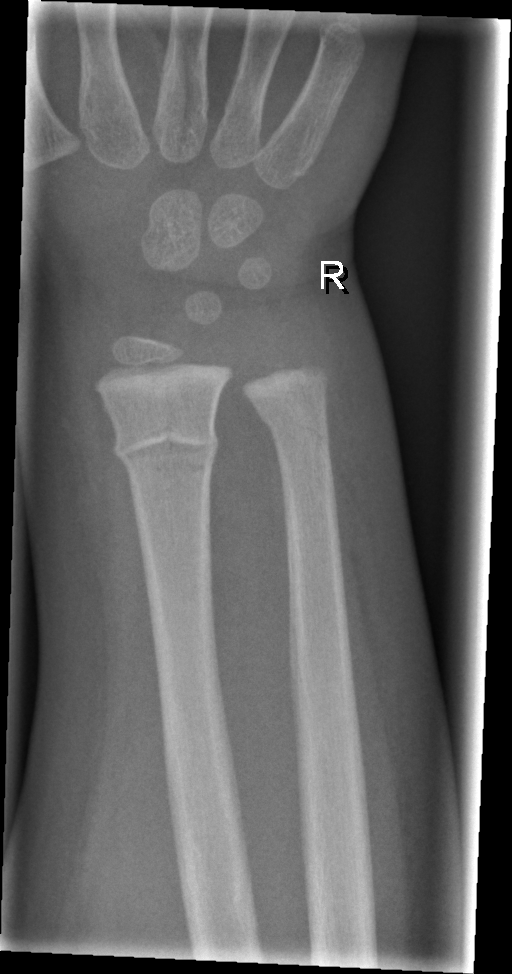
Frontal projection, R wrist radiograph, 2.3-year-old male, index exam.
Fractures — [x1=111, y1=422, x2=221, y2=481] [x1=258, y1=402, x2=332, y2=447].